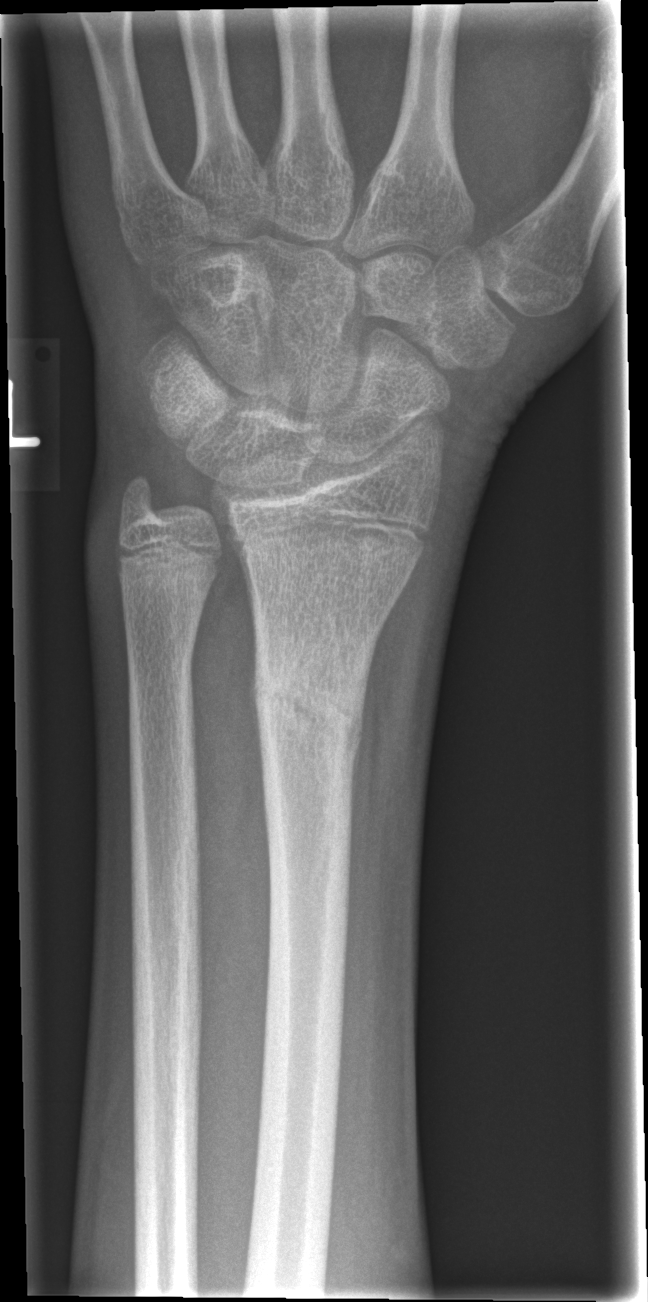
Left wrist plain film; AP; image size 648x1302
Q: Any fracture seen?
A: One bone fracture at (250, 646, 367, 767)
Q: Is there osteopenia?
A: Reduced bone mineral density